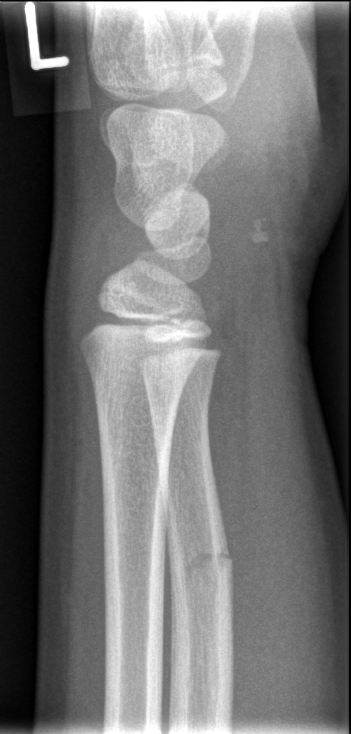 Lat | Lt wrist XR | index exam | 351x734 —
Q: What is the AO/OTA classification?
A: AO code 22u-D/2.1
Q: Any fracture seen?
A: Fracture identified at (165, 530, 236, 604)